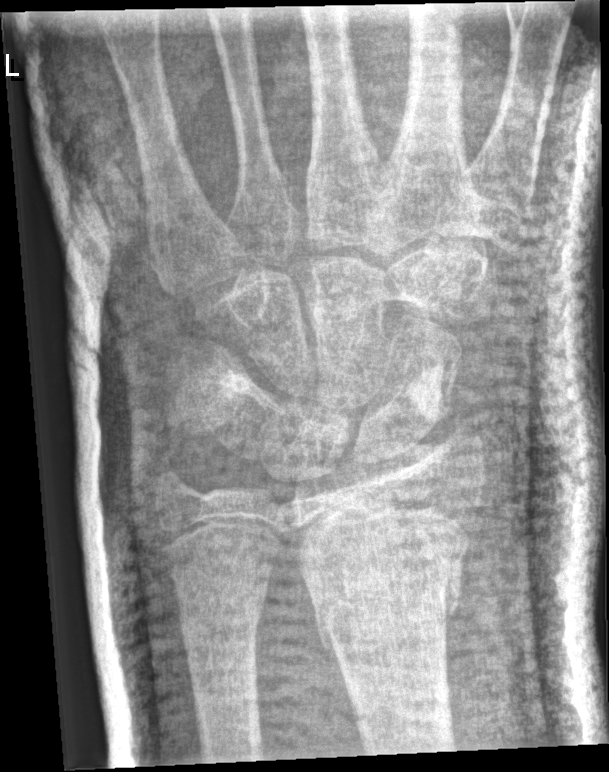
PA/AP projection, left wrist radiograph, female, 11.9 yo, 609x772.
Focal bone lesion = [402, 362, 445, 423]
AO/OTA = 23r-M/3.1; 23u-M/2.1
Bone fracture = 2 @ [293, 506, 472, 656]; [174, 570, 275, 673]